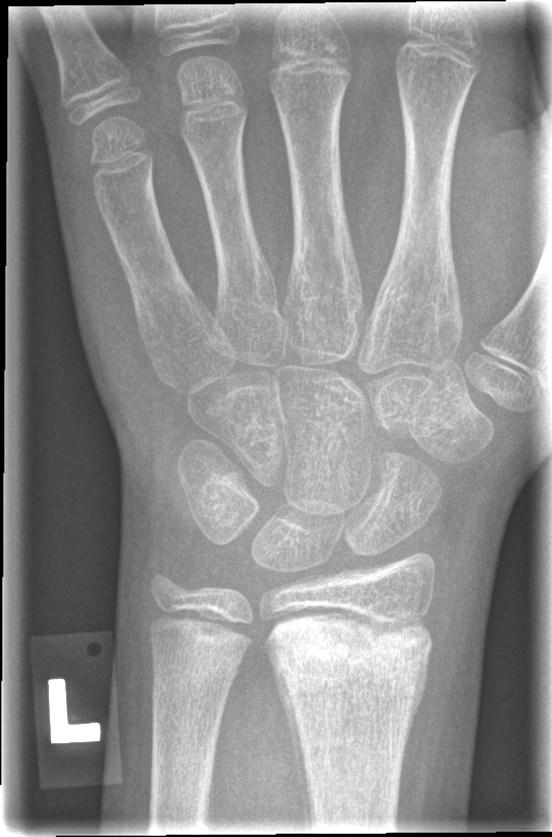
PA | L wrist XR | Siemens | 552 x 837 px
Osteopenic. AO/OTA classification: 23r-E/2.1; 23u-M/2.1. Periosteal reaction — [269, 655, 314, 834]. Two fractures at [264, 607, 435, 706]; [149, 651, 247, 709].